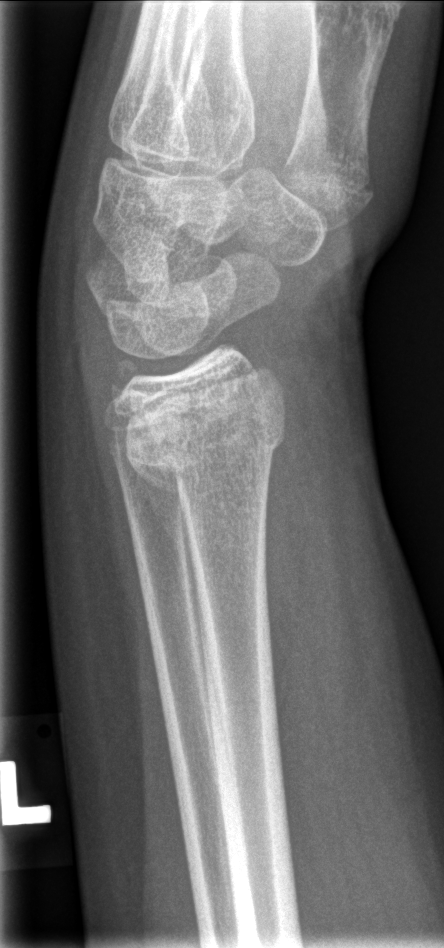
Lat view · L wrist XR · 444 x 948 px —
(coordinates are [x1, y1, x2, y2] in image pixels)
Q: Any fracture seen?
A: Fx — bbox(124, 380, 291, 500); bbox(100, 356, 155, 415)